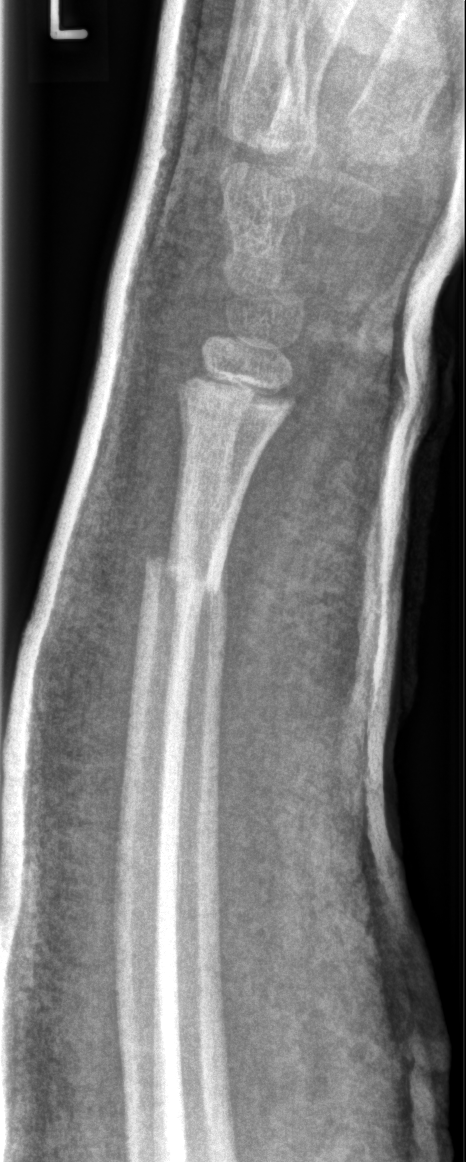

Lateral projection; left wrist XR; pediatric patient (boy, age 7.6); cast present.
Bone fracture identified at (left=141, top=547, right=222, bottom=608).
AO code 23-M/3.1.